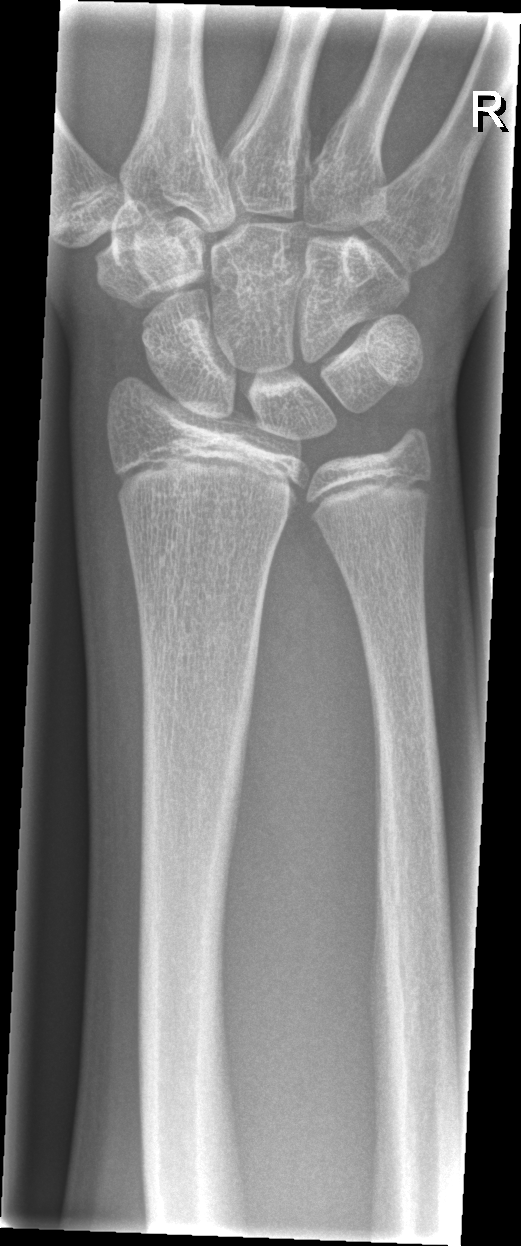

PA/AP view | Rt wrist plain film | presentation radiograph | image 75.0 mm wide.
No fracture bounding box.